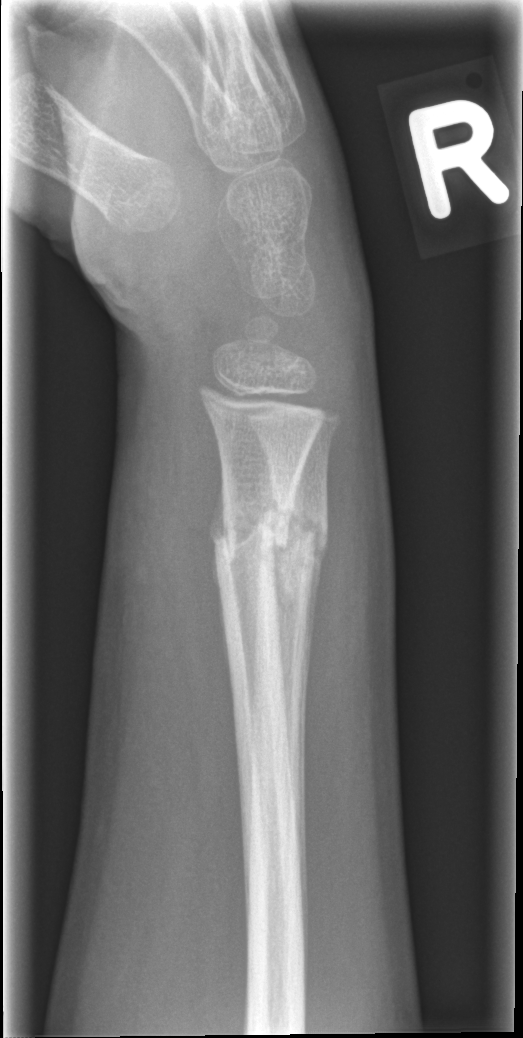 Lat view, Rt wrist XR, follow-up, 523 x 1038 px:
Periosteal new bone: 2 @ bbox(298, 518, 328, 836), bbox(209, 465, 229, 672)
Bone fracture: bbox(208, 489, 295, 573); bbox(263, 496, 333, 584)